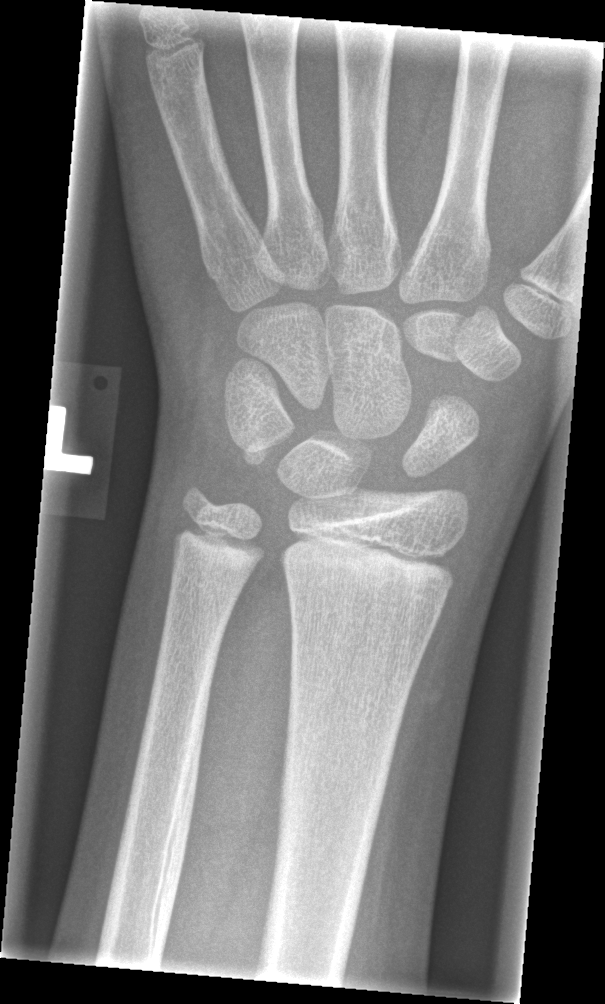
PA/AP, left wrist radiograph
Findings: No Fx annotated.